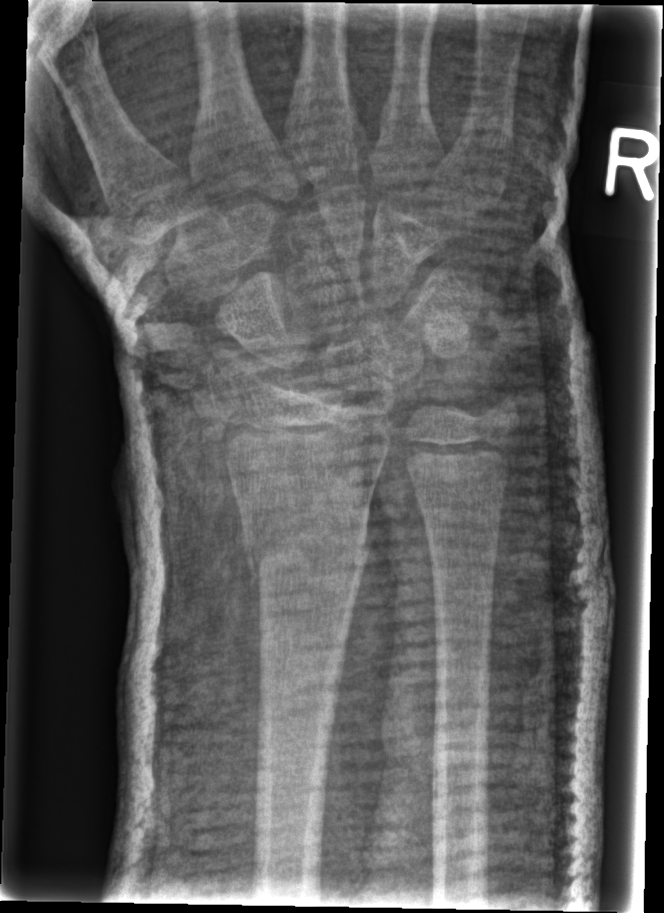

Rt wrist radiograph · PA/AP view · 11.1-year-old female · follow-up study · in cast · image size 664x913.
Fx = 2 @ [x1=399, y1=395, x2=525, y2=468]; [x1=245, y1=507, x2=363, y2=578]